Lat projection, left plain radiograph of the wrist, boy, 9.8 yo, image 59.2 mm wide, image size 411x772 —
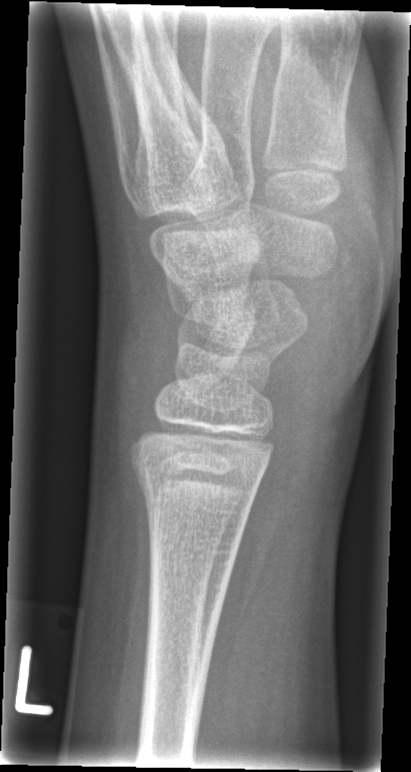
  # coordinates are [x1, y1, x2, y2] in image pixels
  fracture: 131 461 264 535